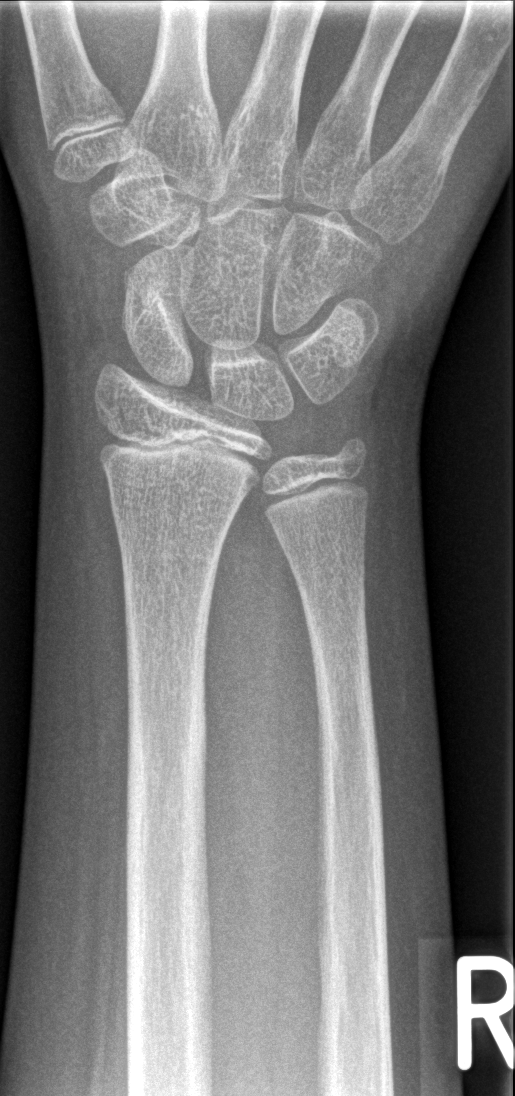
R wrist plain film, PA projection, 12.5y M, equivocal findings, 74.2 mm image width, 515x1096:
Fracture = 1 @ (left=105, top=487, right=244, bottom=539)
AO code = 23r-M/2.1